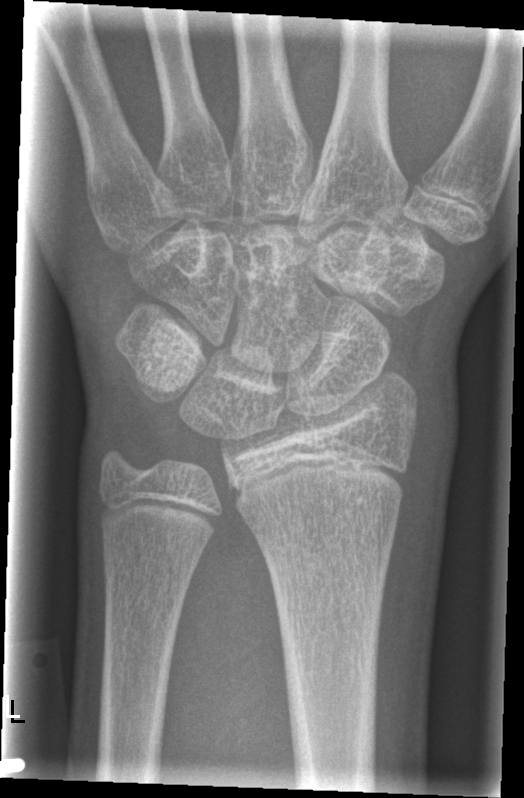
Left wrist X-ray; frontal projection; presentation radiograph.
{
  "fracture": "none labeled"
}